Lt plain radiograph of the wrist; lateral view; 16.4-year-old male; index exam — 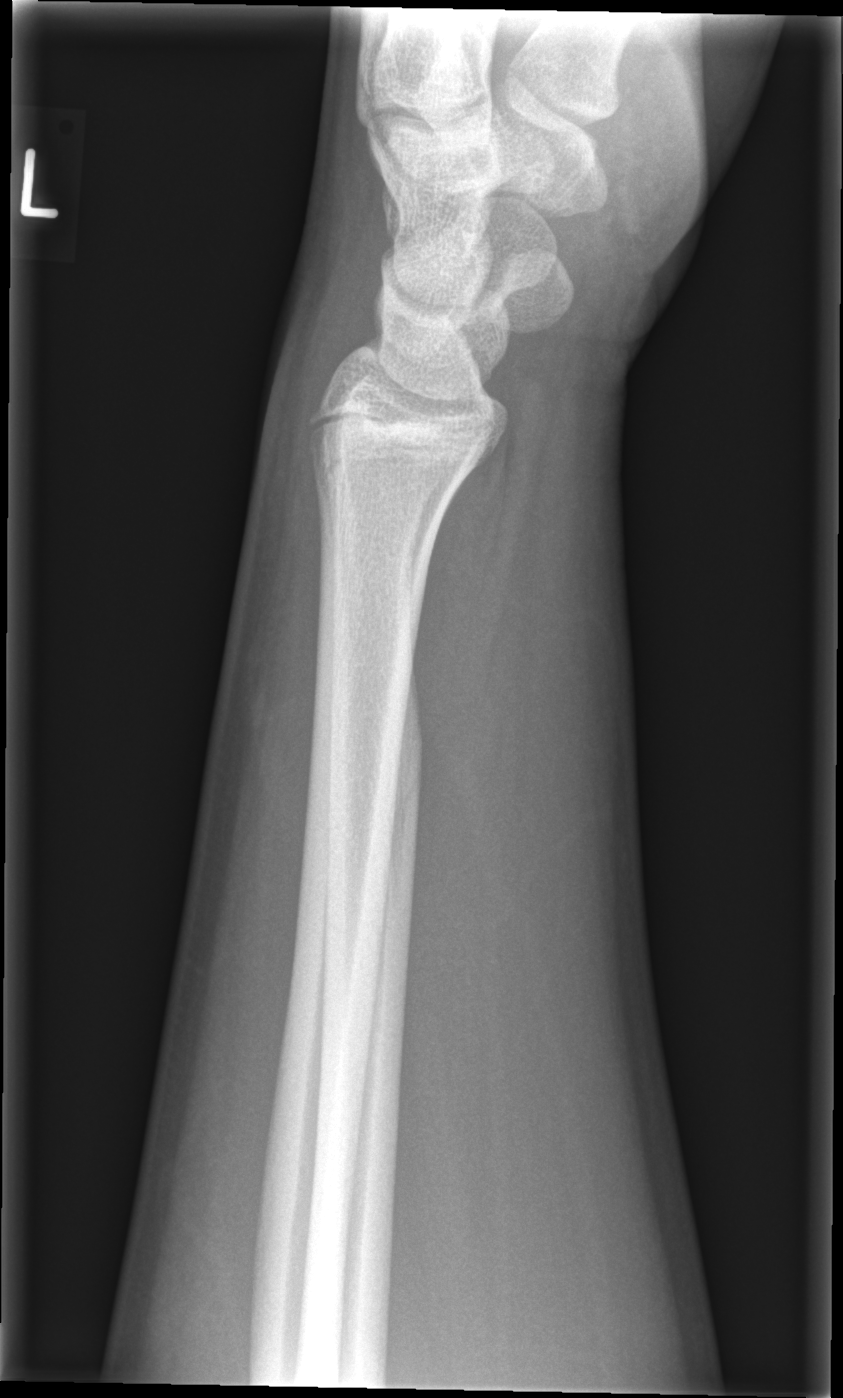
Fracture = none labeled